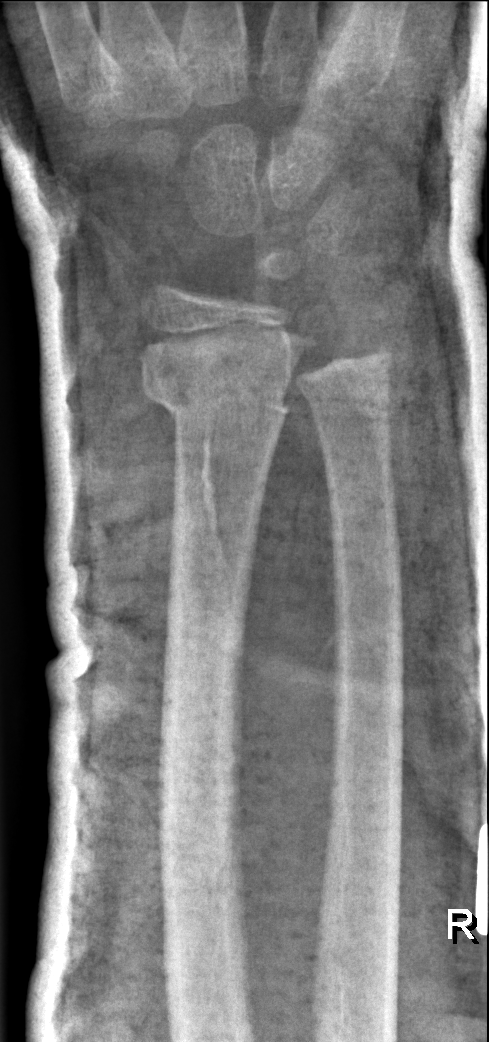

AP · R pediatric wrist radiograph · boy, 6.8 yo · imaged through cast —
  fracture: 1 @ (138, 371, 293, 425)